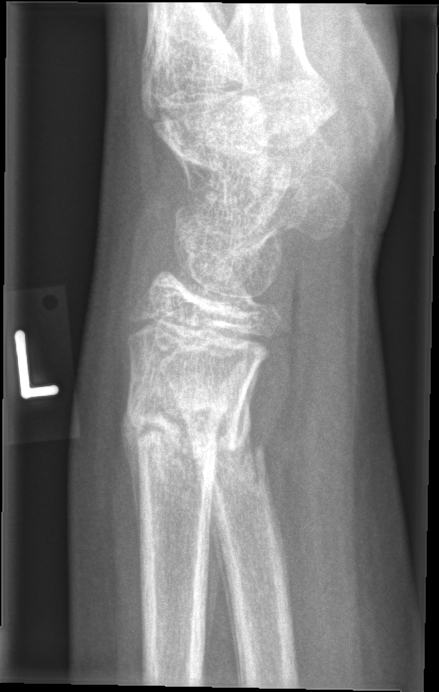

Lat projection · left wrist XR · subsequent exam —
osteopenia: present
periosteal new bone: <190,442>-<241,684> <203,439>-<245,677> <120,383>-<145,599>
Fx: <118,377>-<228,481>, <196,404>-<271,493>